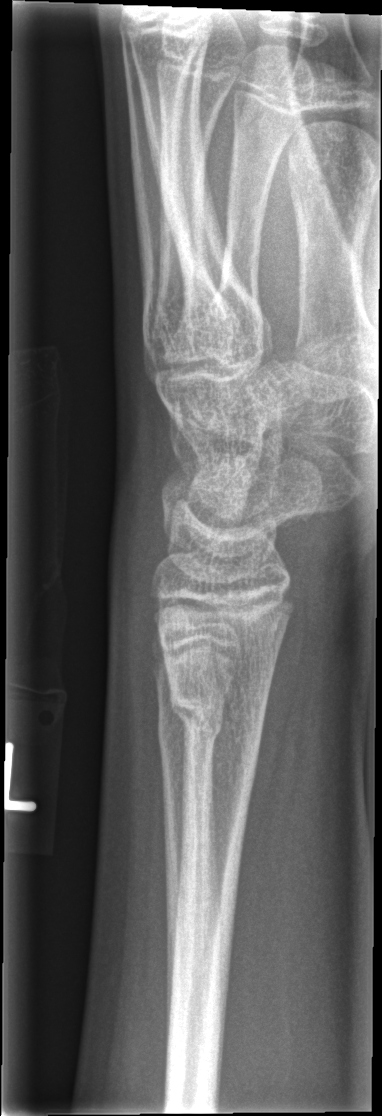 Lat | Lt wrist XR | 13-year-old female —
Coordinates are [x1, y1, x2, y2] in image pixels. Fracture: (left=171, top=669, right=270, bottom=763), (left=156, top=697, right=228, bottom=764).